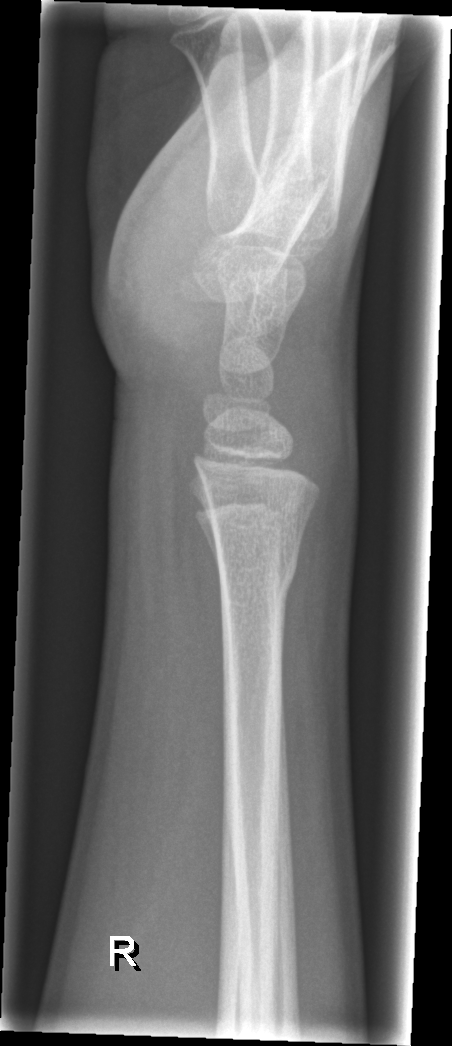 Rt wrist radiograph, lat projection, detector: Siemens
Boxes as x1,y1,x2,y2 (top-left / bottom-right, pixel units). Fx: [x1=217, y1=543, x2=301, y2=607]. AO/OTA classification: 23r-M/2.1.